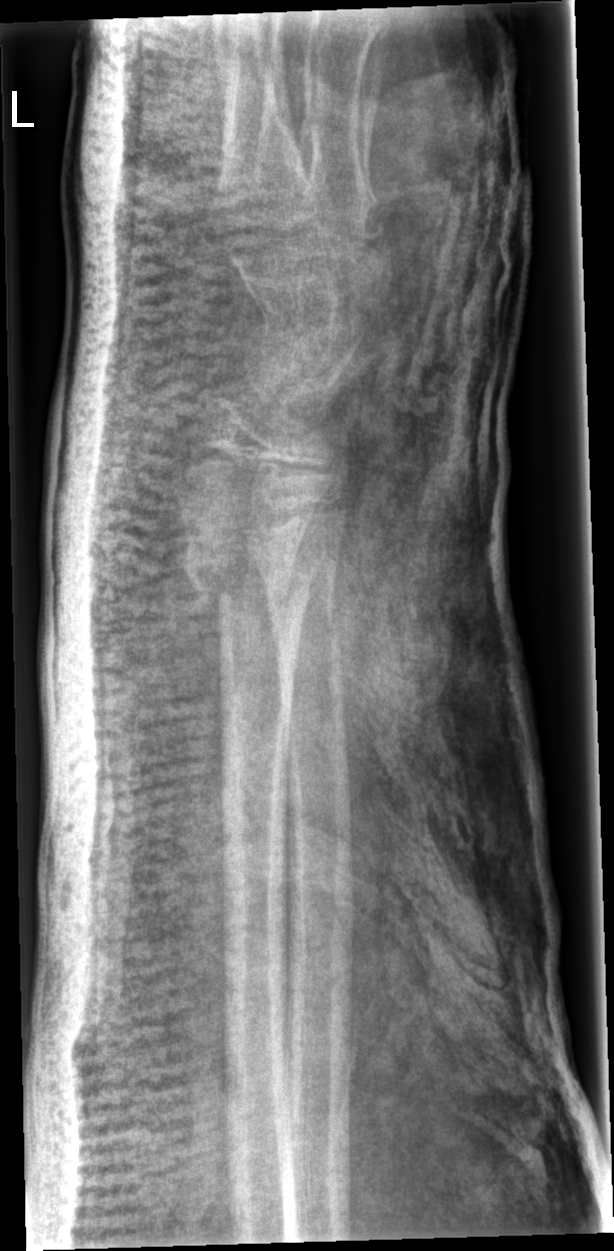

Lat; Lt wrist X-ray; pediatric patient (male, age 9.7); follow-up study
fracture = 2 @ (175, 528, 315, 624), (263, 593, 345, 651)
AO classification = 23r-M/3.1; 23u-M/2.1